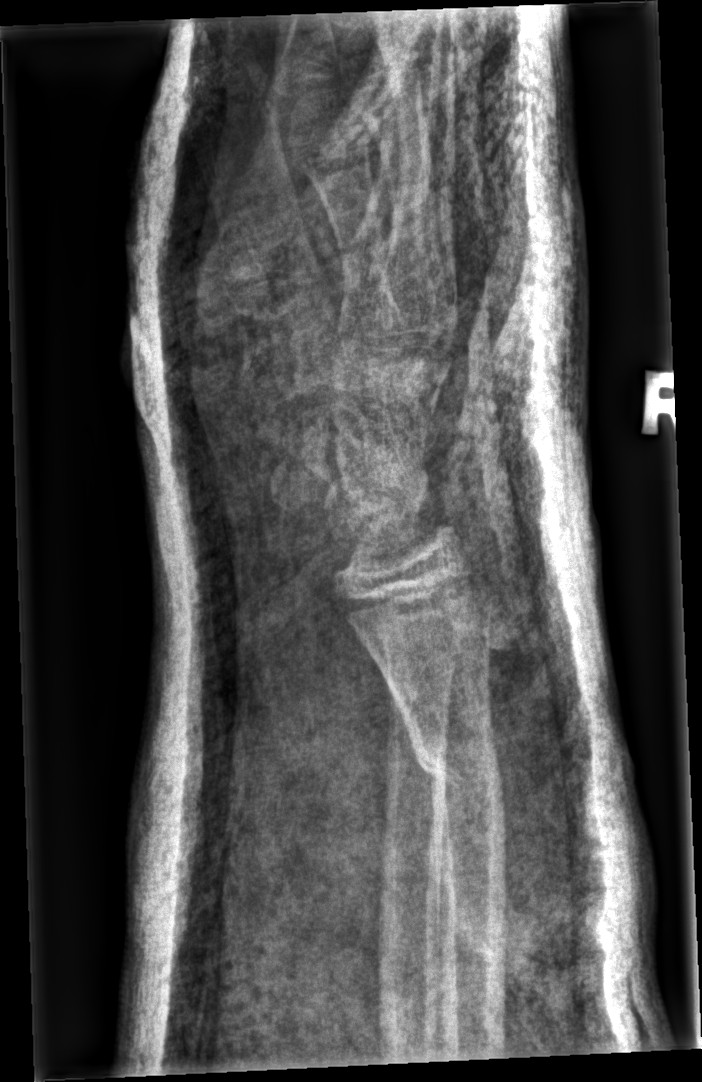

Rt pediatric wrist radiograph · lateral projection.
(coordinates are [x1, y1, x2, y2] in image pixels)
AO/OTA = 23r-M/3.1; 23u-M/2.1
Fx = (left=406, top=722, right=511, bottom=814)